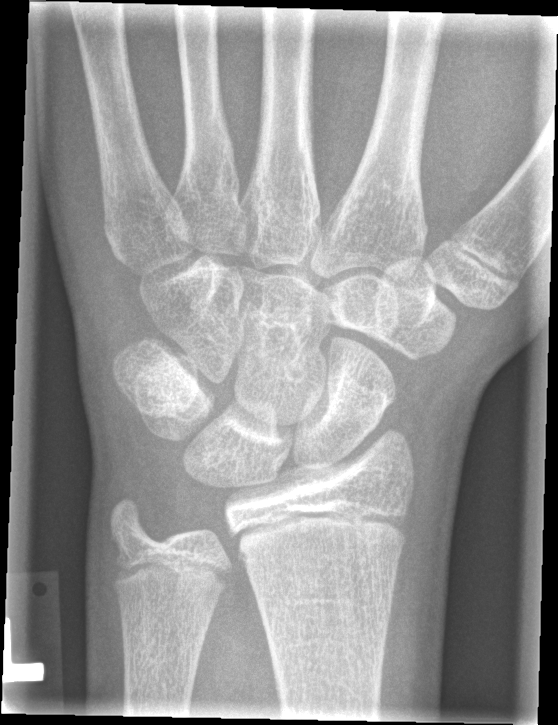
Left wrist plain film | PA/AP view | index exam | findings marked uncertain by the reading radiologist:
* Fracture: none labeled.